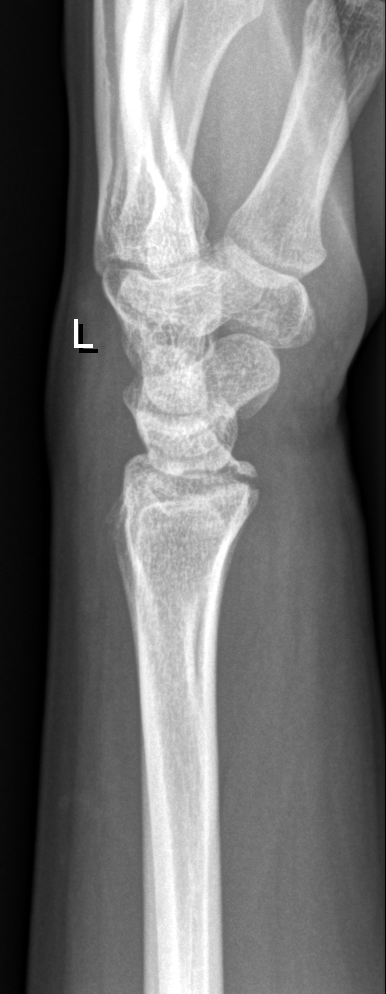
Lat projection · L plain radiograph of the wrist · initial study · Siemens · image 55.6 mm wide —
Fx = (134, 454, 263, 503)
Soft-tissue finding = (45, 280, 139, 526)